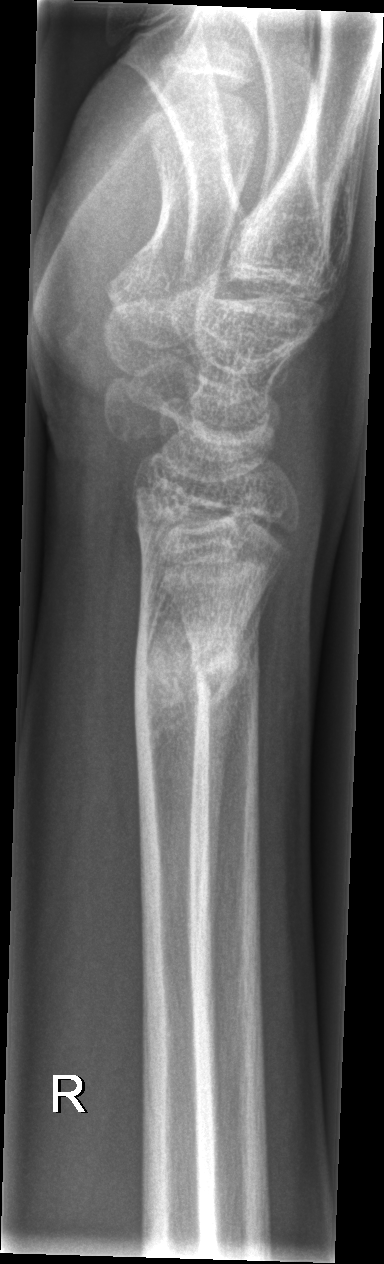
Lat, R wrist radiograph.
- Bounding boxes in image-pixel xyxy.
- Periosteal thickening: 205,561,283,966.
- One fracture at 133,616,257,729.